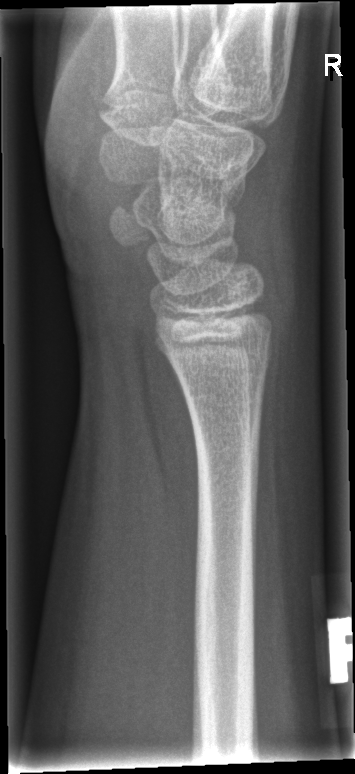

Right wrist X-ray, lat, pediatric patient (female, age 10.1) —
* No fracture bounding box.